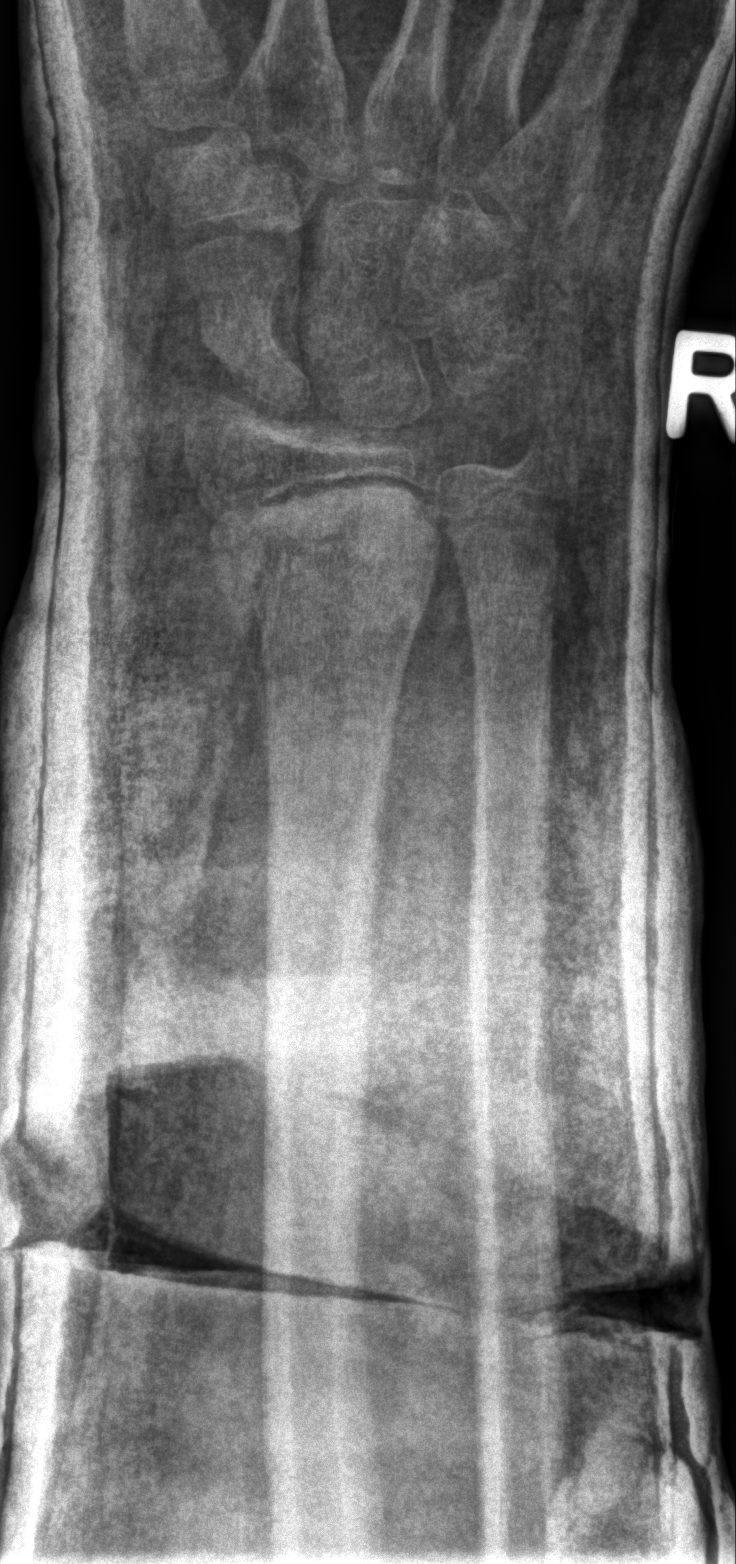
Right wrist XR | frontal projection —
{
  "ao": "23r-E/2.1",
  "fracture": "1 @ [207, 478, 446, 691]"
}